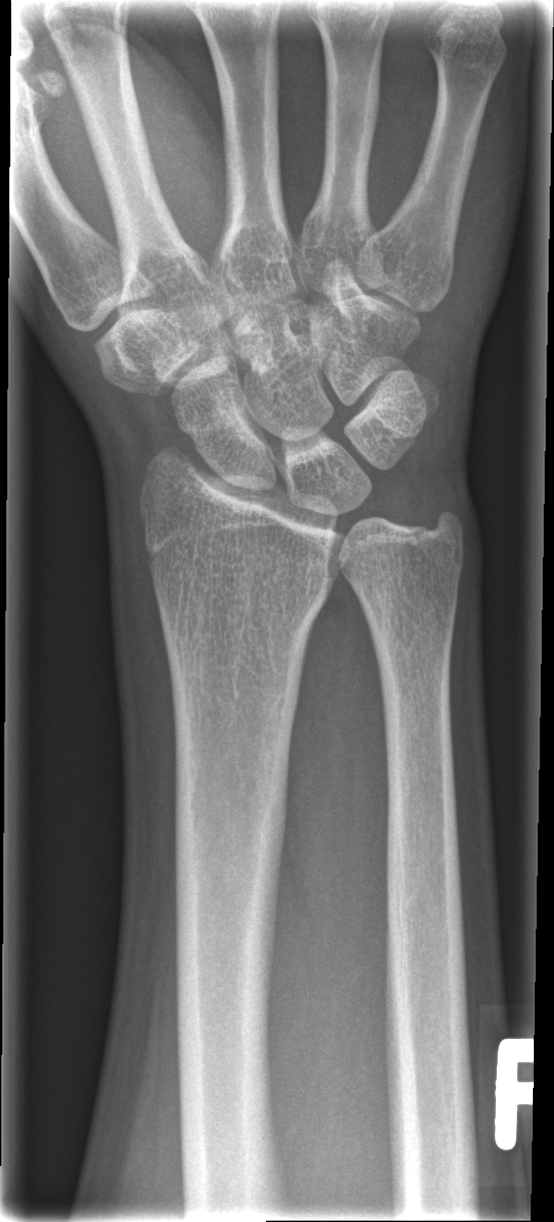 Frontal projection | R wrist XR | presentation radiograph
No fracture labeled.